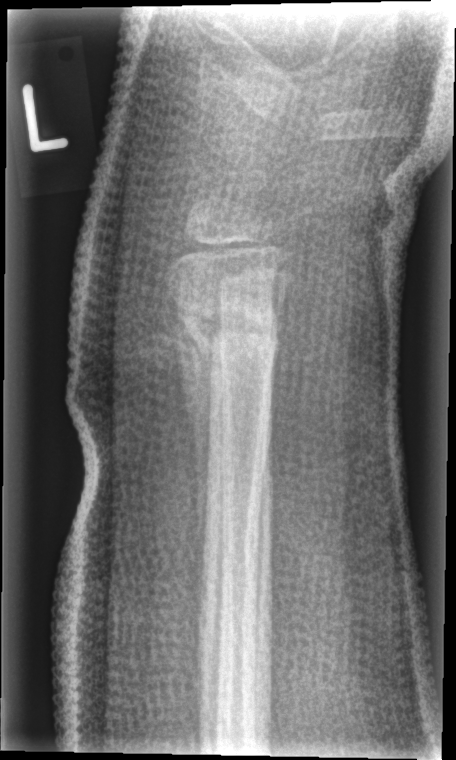 Left wrist XR · lat view · cast in situ.
Bounding boxes in image-pixel xyxy. Fracture identified at (left=176, top=297, right=282, bottom=367). Periosteal thickening identified at (left=169, top=293, right=218, bottom=617).